Left wrist pediatric wrist radiograph; lateral view; age 5.4 y, female. 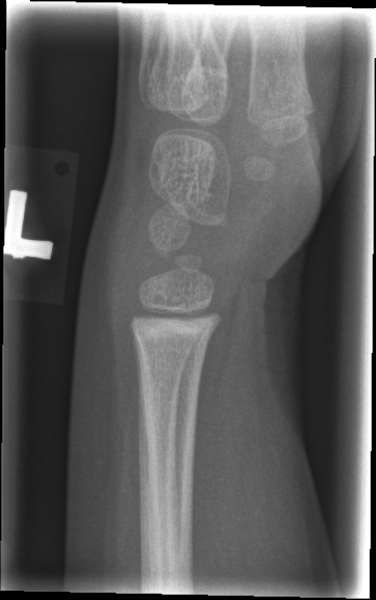 • No fracture annotation.